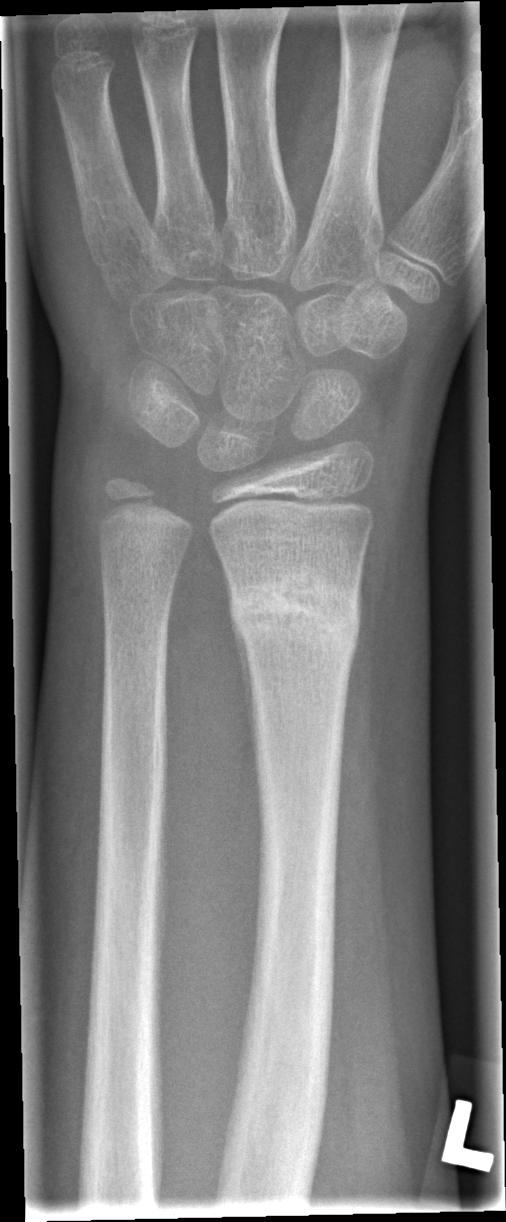 L wrist radiograph, frontal view, female, 7.8 yo, subsequent exam
FINDINGS: Osteopenia. Fracture identified at (left=227, top=564, right=365, bottom=665). Periosteal reaction identified at (left=219, top=558, right=255, bottom=740).